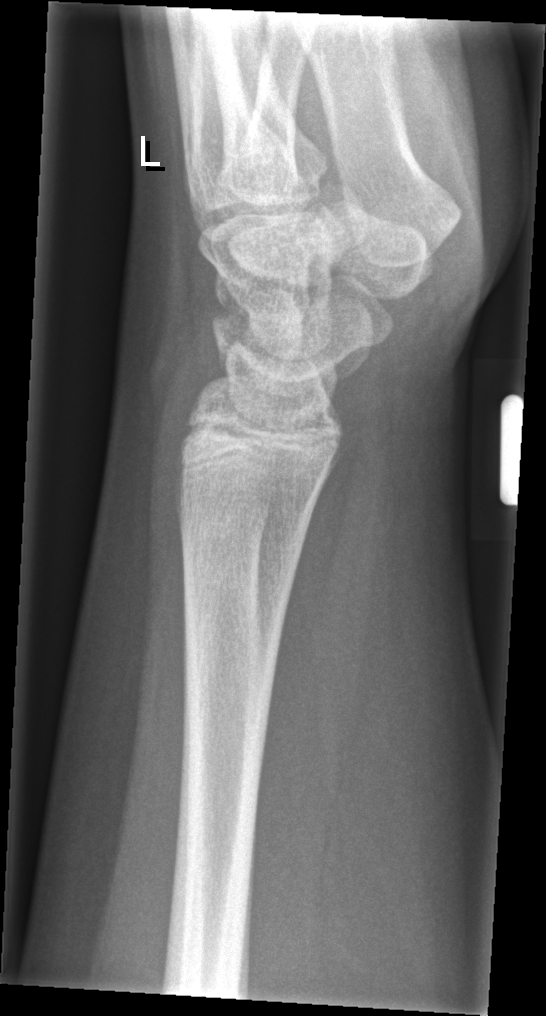 Lateral · Lt plain radiograph of the wrist · image size 546x1016:
AO code: 23u-E/7
bone fracture: present but not clearly seen in this view